AP, Rt wrist radiograph, male, 10.9 yo, index exam —

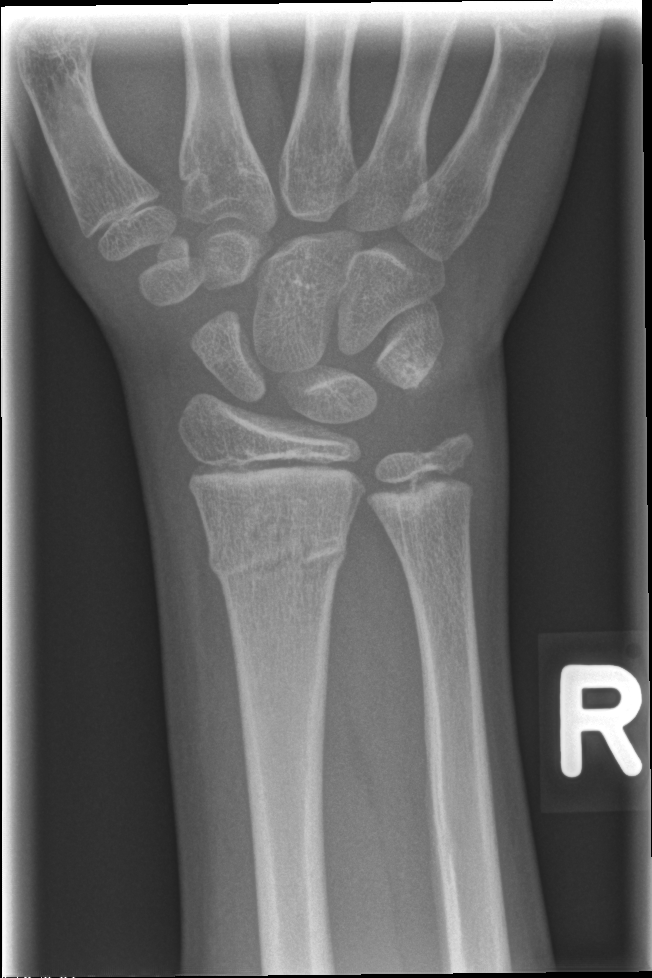 FINDINGS: (pixel coordinates, top-left origin, xyxy) One Fx at bbox(204, 518, 353, 592).